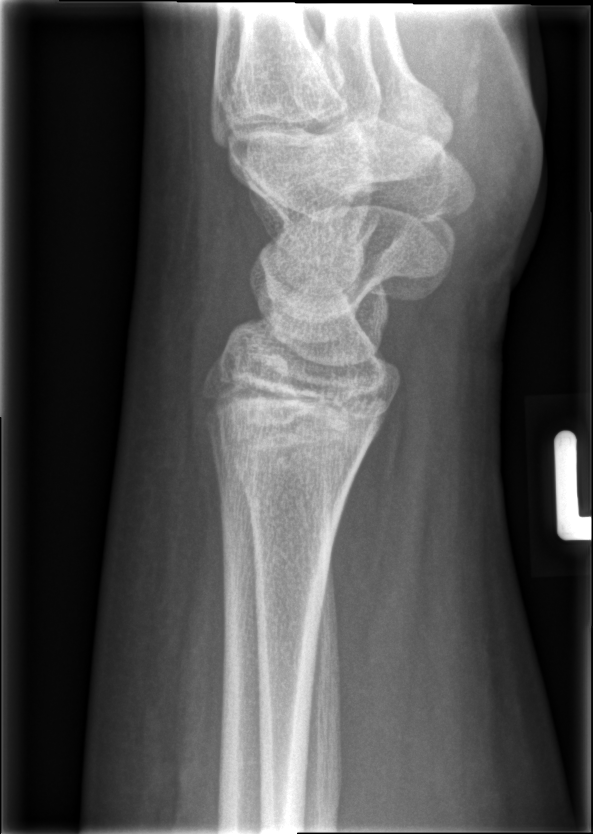

Lateral view | L wrist plain film:
• No fracture annotation.